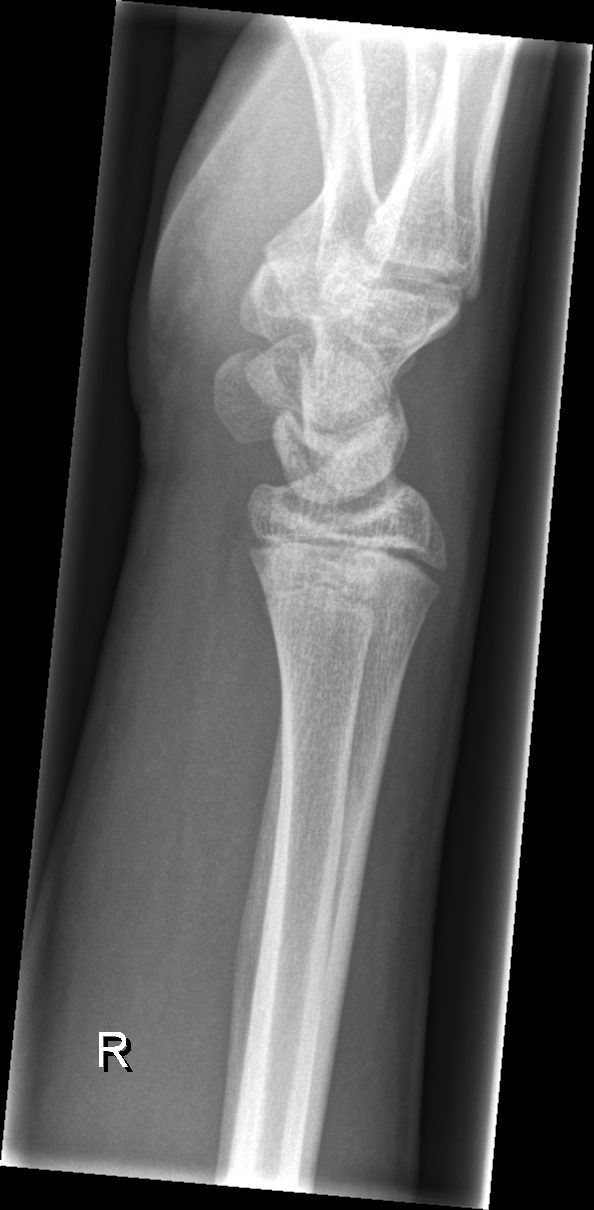

Lateral · right wrist radiograph · 16.1y M —
Findings: Fracture classified AO/OTA 23r-M/2.1; 23u-E/7. One fracture at <259,567>-<438,653>. Positive pronator fat-pad sign identified at <176,501>-<286,1019>.